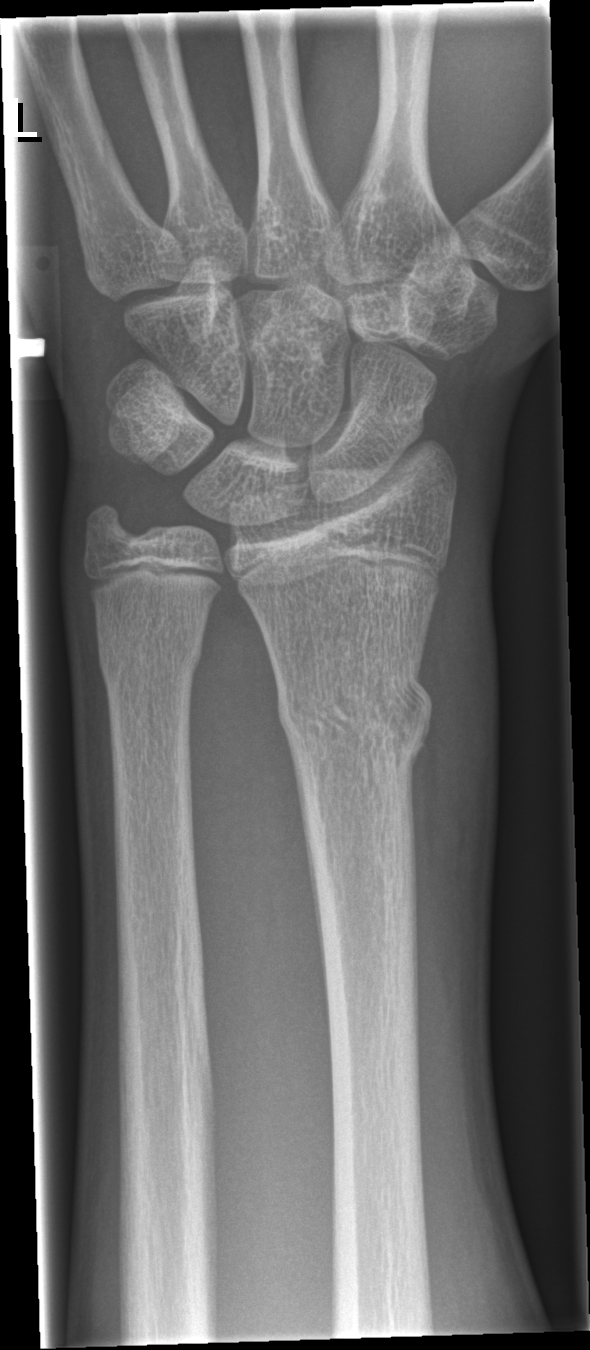
Posteroanterior projection; L wrist X-ray; 15-year-old boy; presentation radiograph —
Findings: Fracture classified AO/OTA 23-M/2.1. Fracture: 268 663 440 788 | 88 640 215 699.